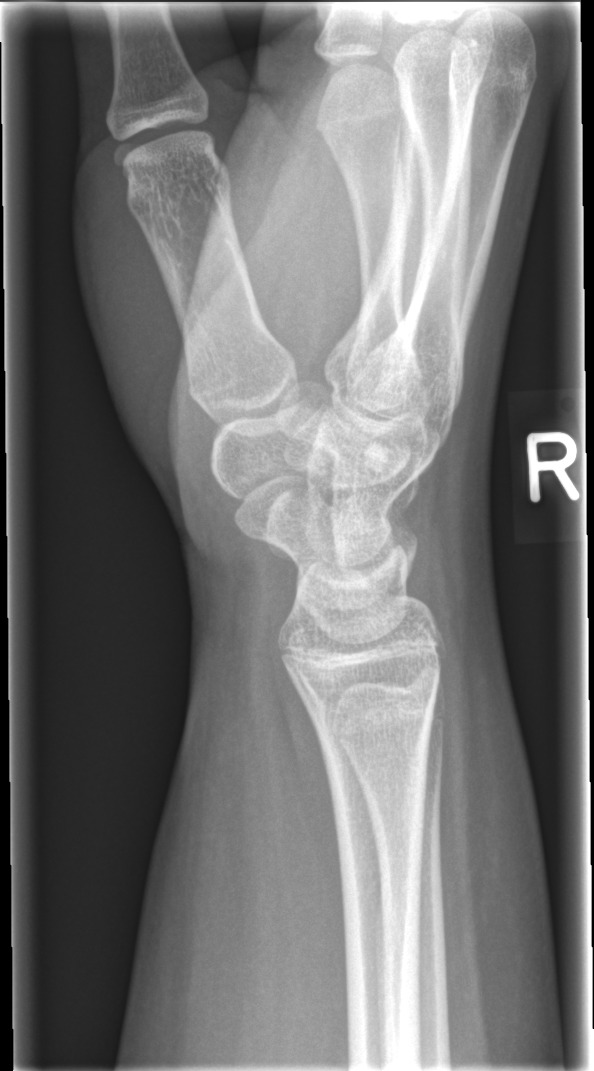

Lateral · Rt wrist XR · initial study · detector: Siemens · 85.5 mm image width · 594x1071 —
  fracture: none labeled
  bonelesion: <360,437>-<391,475>